Lt plain radiograph of the wrist | posteroanterior | age 12.4 y, male —
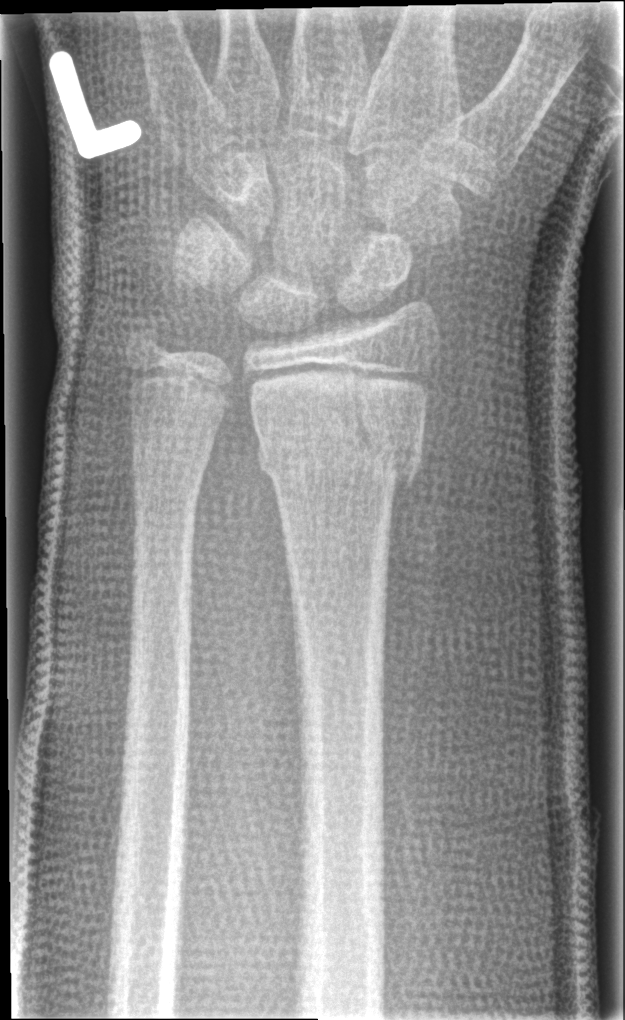

AO code 23r-M/3.1; 23u-M/2.1; 23u-E/7.
Fx — [254, 407, 429, 501]; [127, 426, 219, 485]; [118, 307, 180, 365].